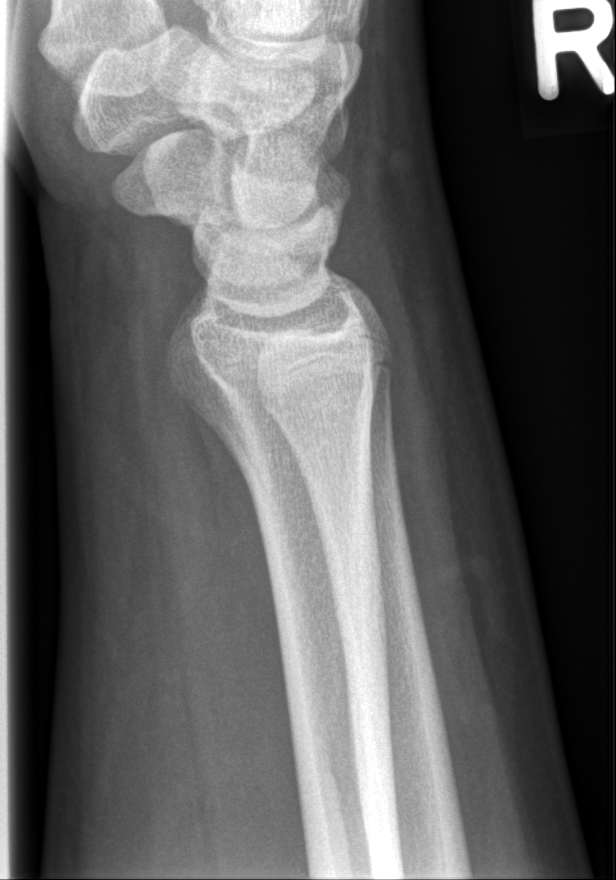
Right wrist pediatric wrist radiograph; lateral view; index exam
No fracture bounding box.